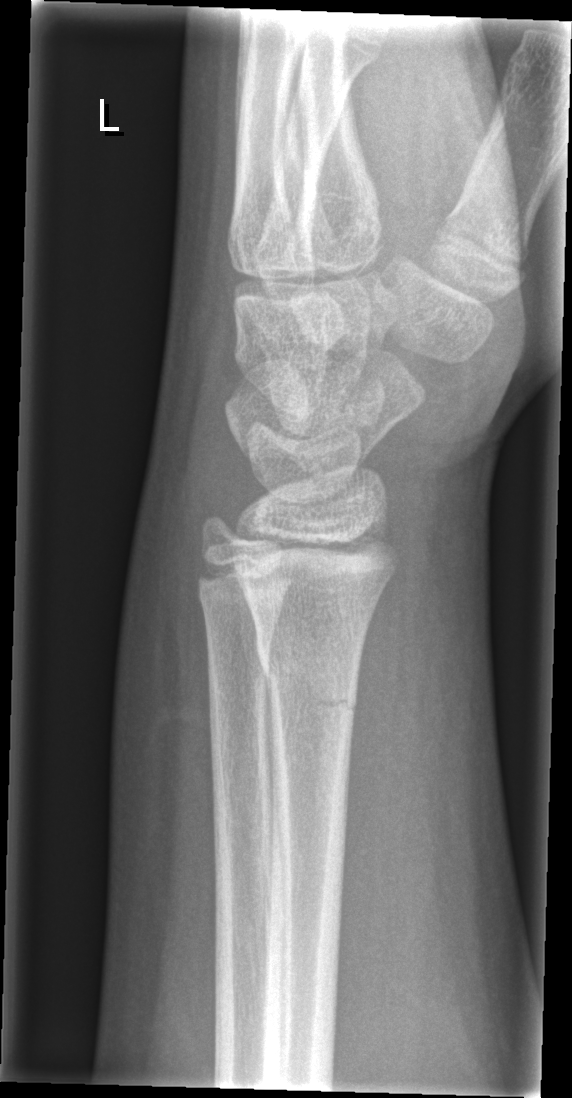 Lateral, left wrist XR, male, 11.9 yo, 82.4 mm image width.
{"_coords": "pixel coordinates, top-left origin, xyxy", "ao": "23r-M/3.1", "fracture": "(255, 634, 363, 724)"}